Lateral projection, right wrist XR, female, 13.6 yo, 391 x 1336 px:
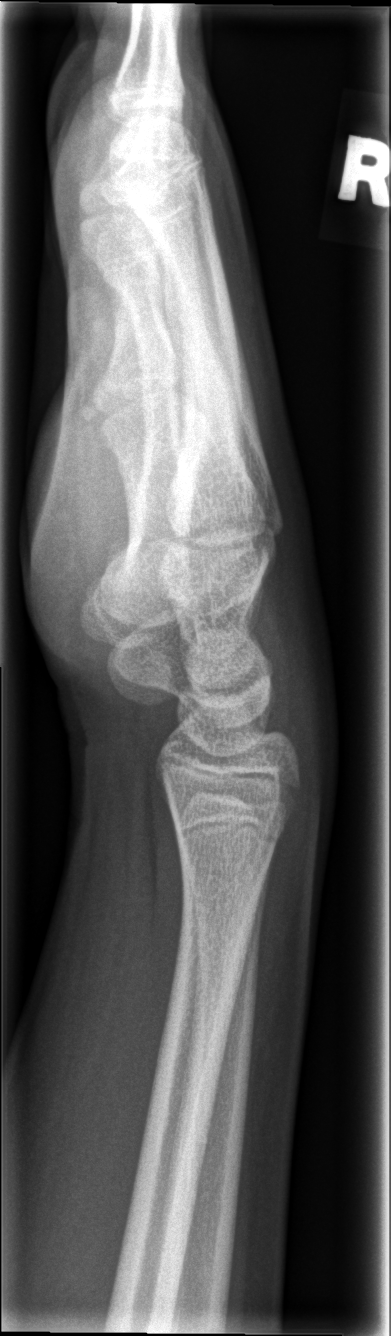 FINDINGS: No fracture labeled.